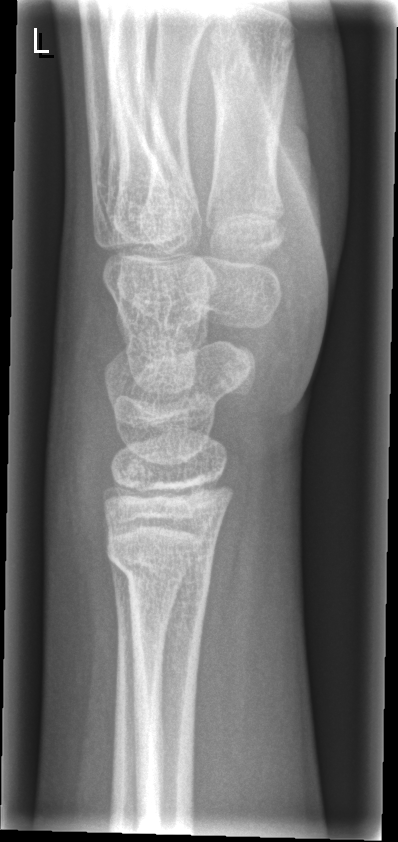 Lateral view; left wrist X-ray; age 9.6 y, girl; 398x842
Bone fracture: 103,531,214,598.